Right wrist X-ray · PA view · 12.9y M — 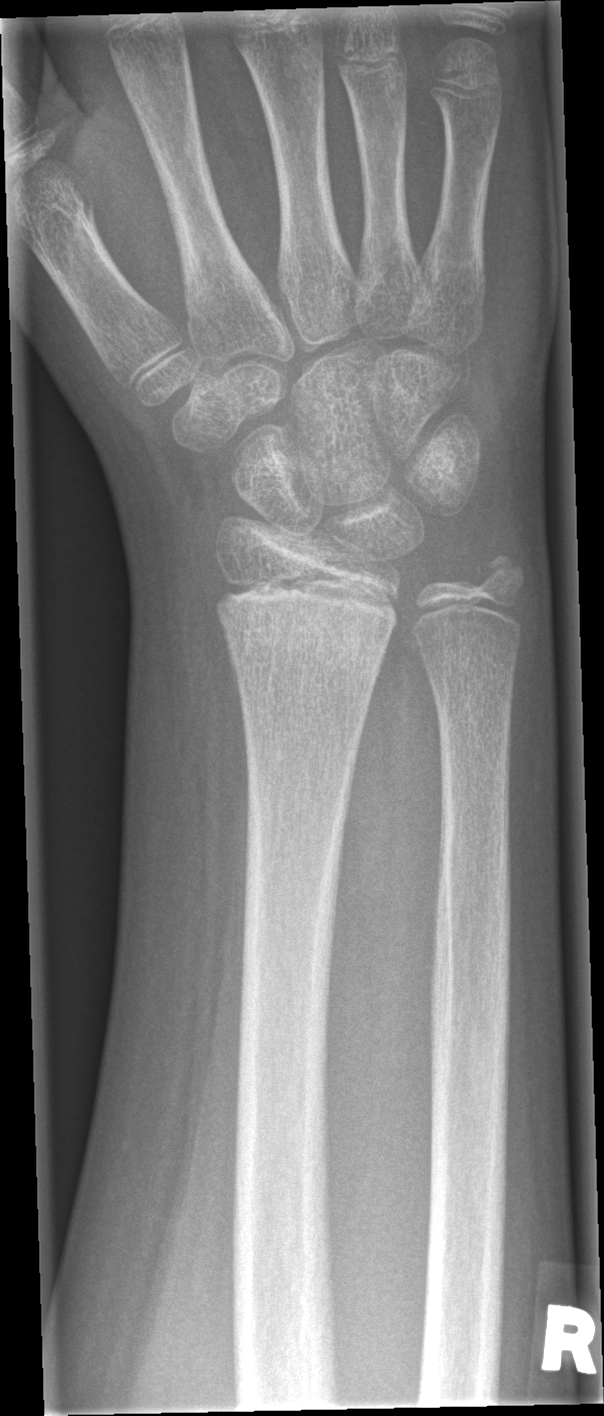

# bounding boxes in image-pixel xyxy
ao: 23r-E/2.1; 23u-E/7
osteopenia: present
fracture: 2 @ 216,599,398,681
  472,544,533,611